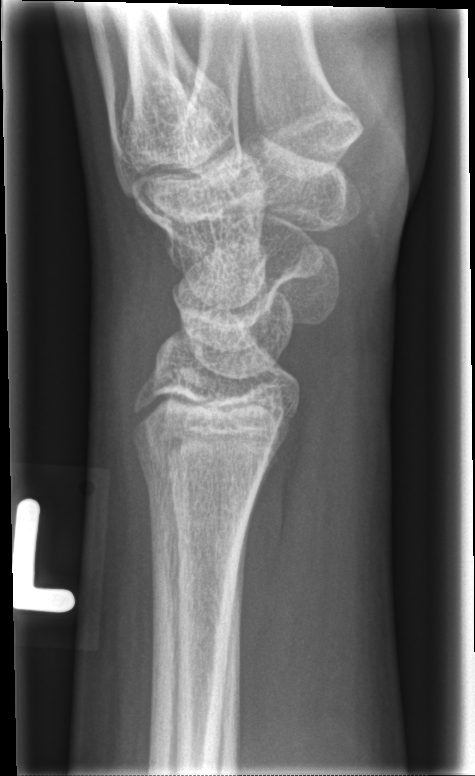 Left wrist radiograph · lateral view · 12.7y F.
{"fracture": "132,441,268,512", "ao": "23r-M/2.1"}